L wrist XR · lateral view · age 5.7 y, female

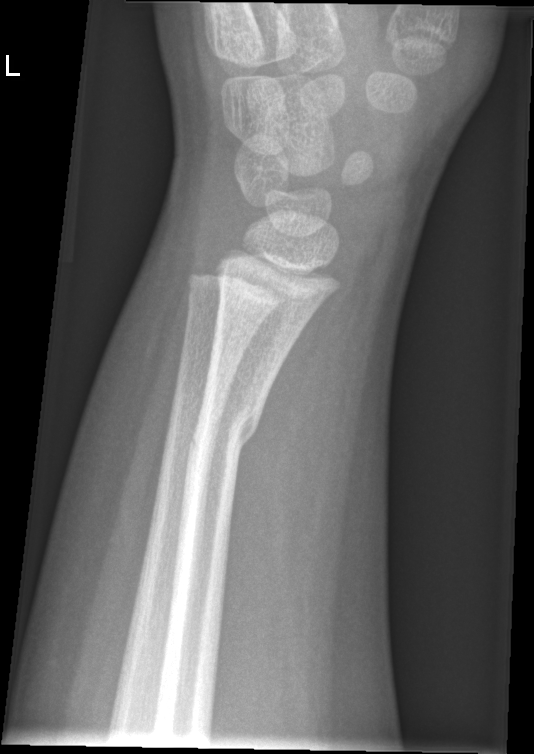 Findings: (bounding boxes in image-pixel xyxy) Fracture: [x1=185, y1=408, x2=260, y2=469].